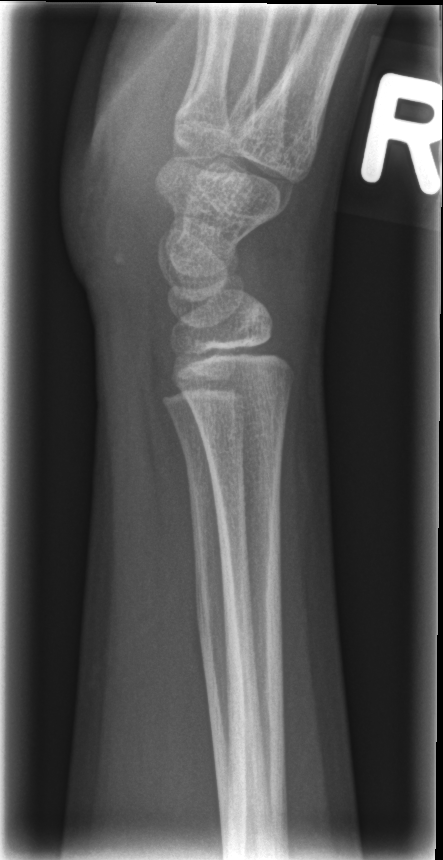 Right wrist radiograph · lat view · acquired on Siemens:
No fracture annotation.